R wrist radiograph | AP view | age 13.3 y, boy:

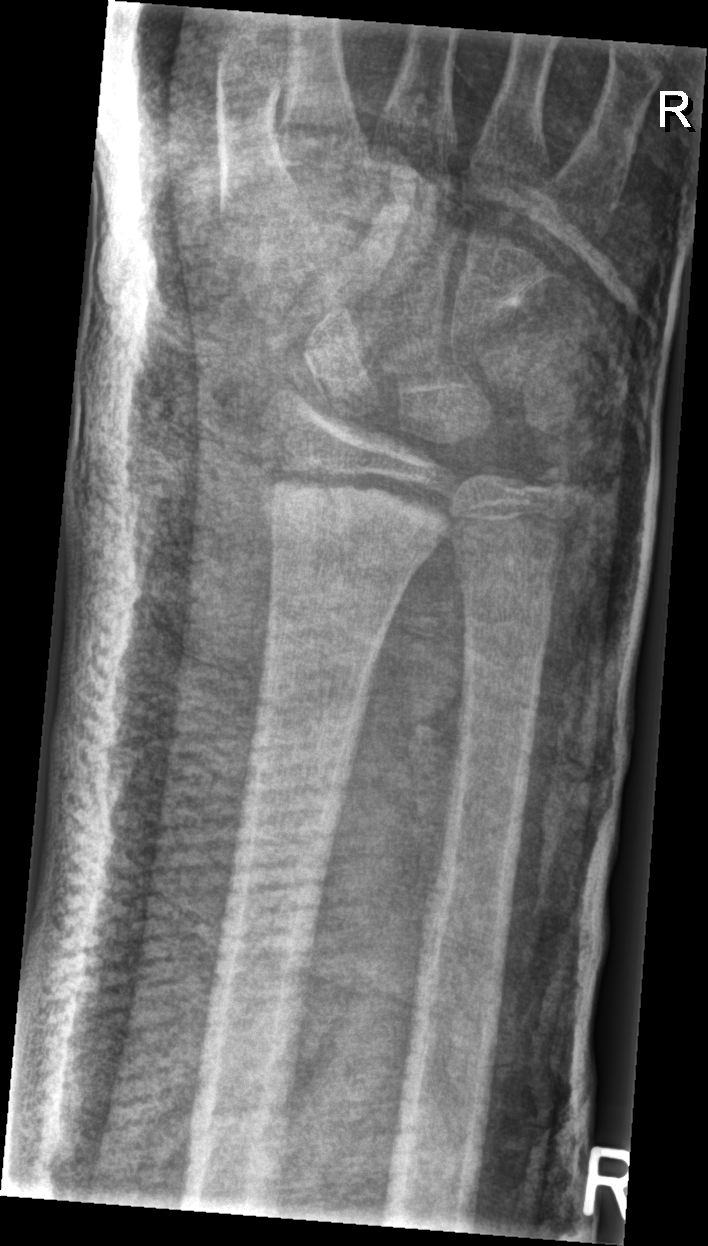 Pixel coordinates, top-left origin, xyxy. Two bone fractures at [x1=260, y1=470, x2=451, y2=563], [x1=521, y1=450, x2=587, y2=517].